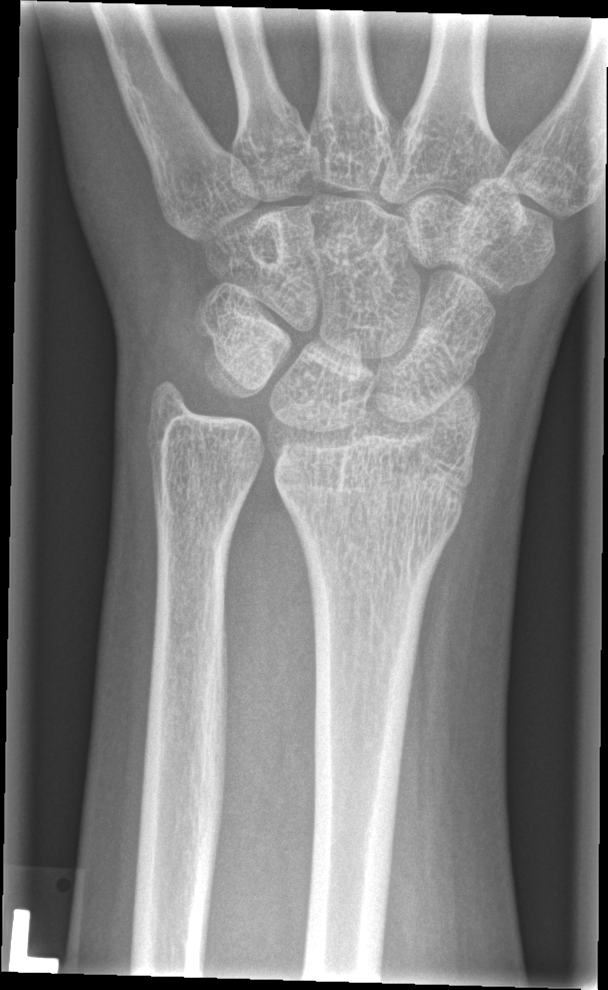

PA view · left plain radiograph of the wrist · pediatric patient (female, age 14.8):
No Fx annotated.